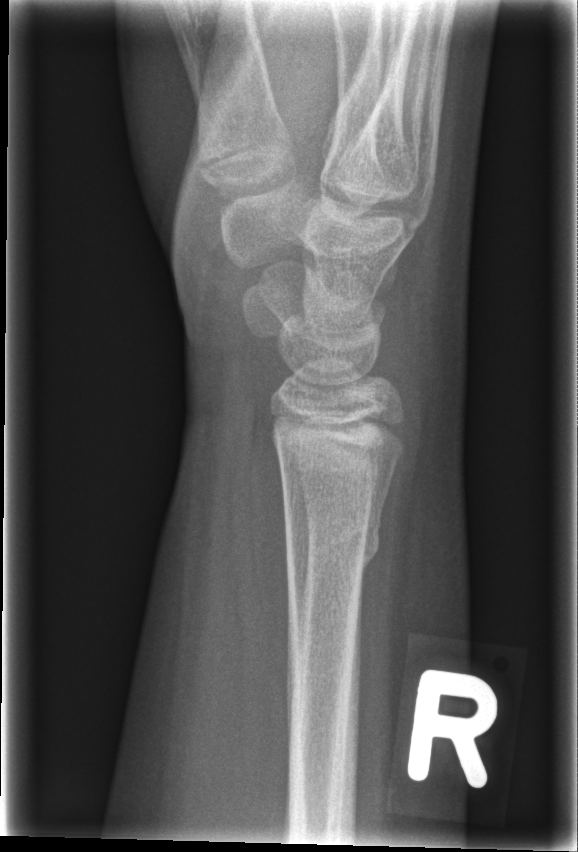
Lat, R wrist X-ray, index exam:
  ao: 23r-M/2.1
  fracture: [281, 511, 384, 581]